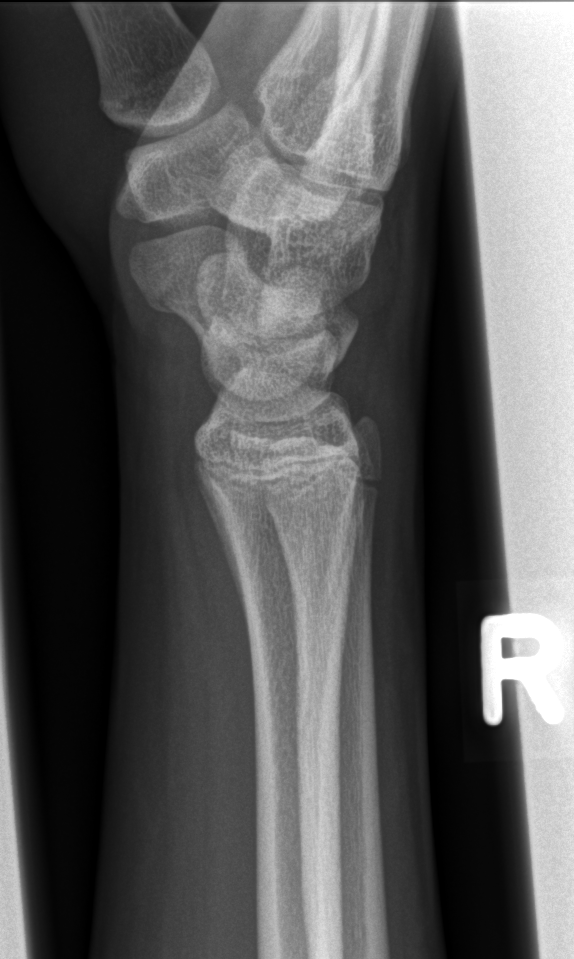 Lat projection | right plain radiograph of the wrist | index exam | 574 x 959 px
- Fx: none.